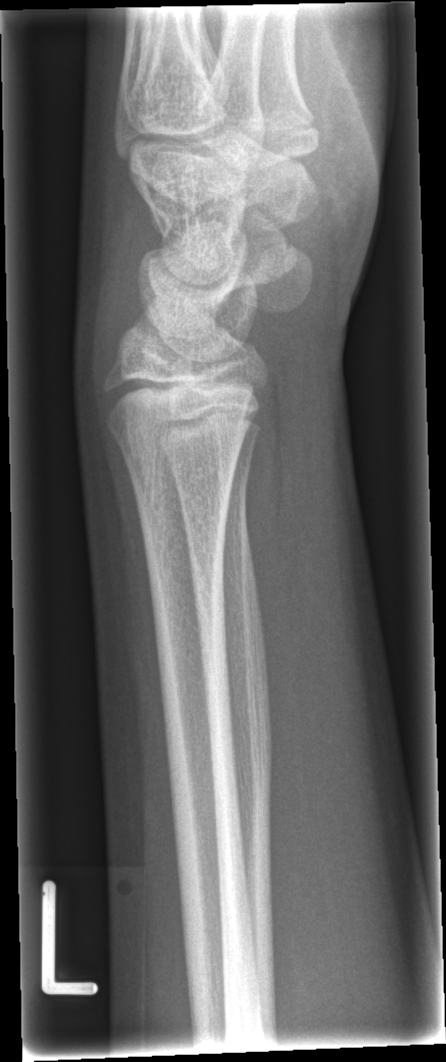
Lat projection | Lt wrist X-ray | equivocal findings | 64.2 mm image width —
{
  "fracture": "none labeled"
}